AP | R pediatric wrist radiograph:

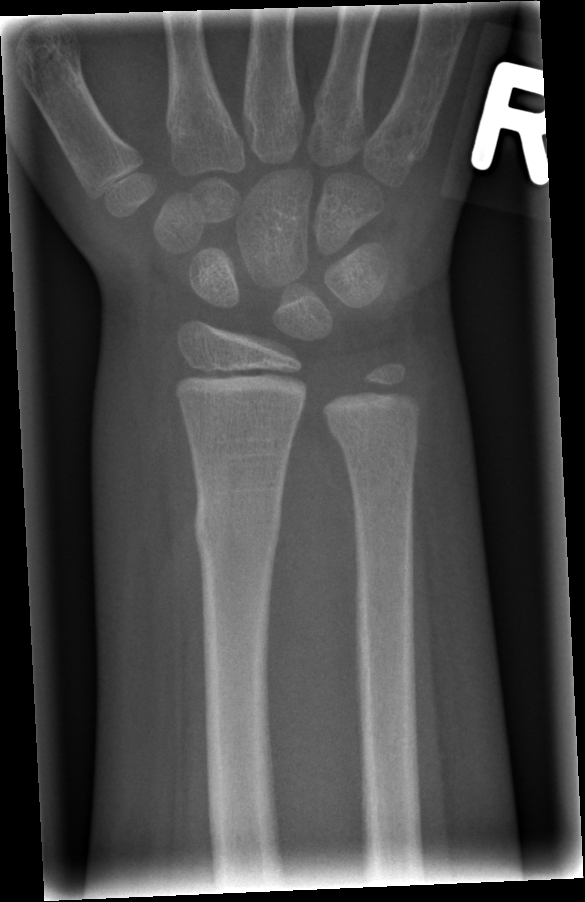

Bounding boxes in image-pixel xyxy. Fracture identified at [x1=191, y1=489, x2=285, y2=559], [x1=328, y1=414, x2=423, y2=462].